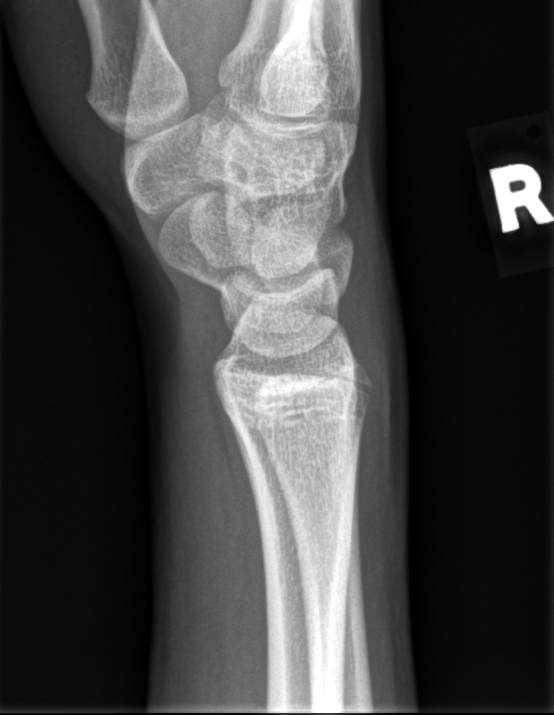 Lat view | right wrist plain radiograph of the wrist | pediatric patient (girl, age 16.4) | Siemens | 554 by 715 pixels.
Fx: none.